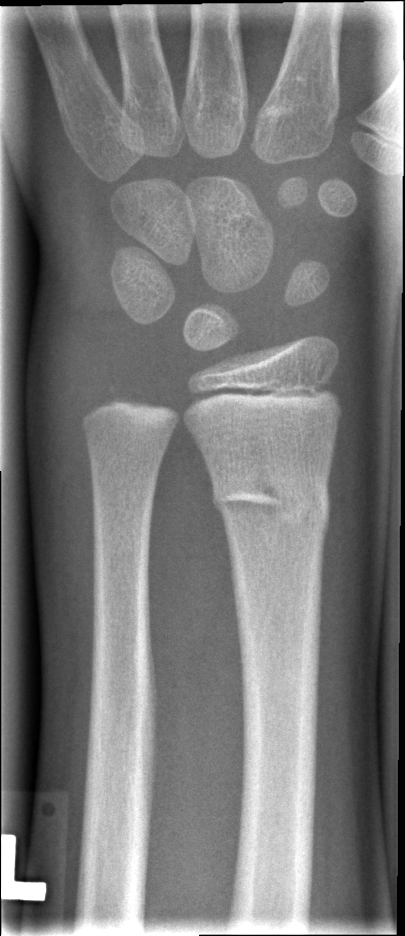
Left wrist radiograph | frontal | 7.1y M | index exam.
(boxes as x1,y1,x2,y2 (top-left / bottom-right, pixel units))
Q: Locate any fractures.
A: Bone fracture: [x1=206, y1=460, x2=333, y2=537]